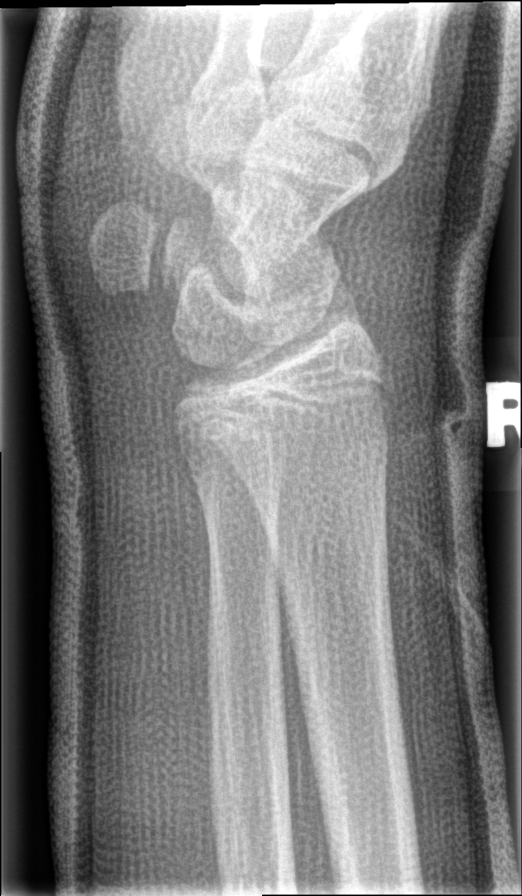
Lateral projection; Rt plain radiograph of the wrist; cast present; 522 by 896 pixels:
Q: Locate any fractures.
A: Fracture present but not clearly seen in this view
Q: What is the AO/OTA classification?
A: AO/OTA classification: 23r-E/7